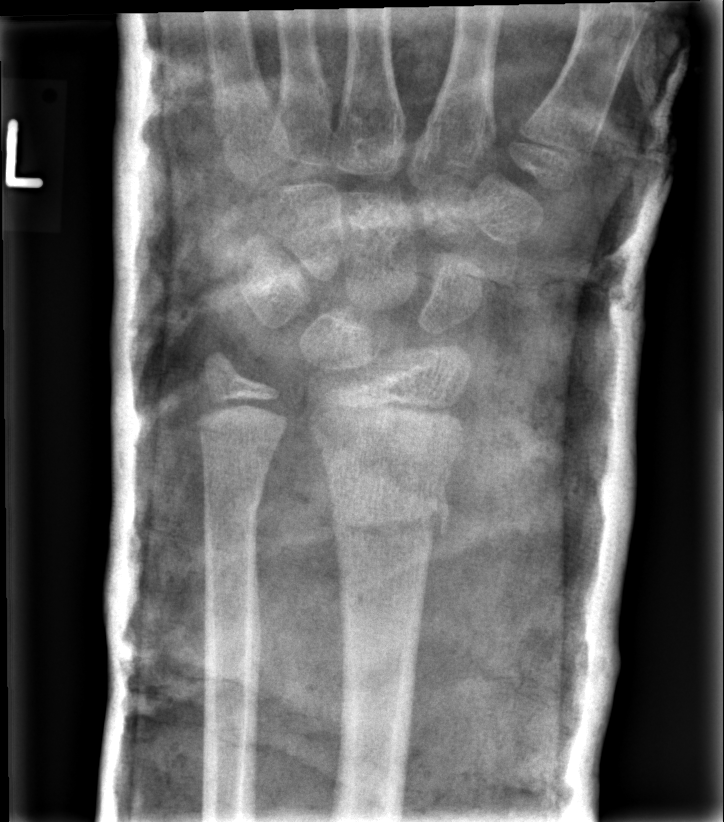

Frontal projection, left wrist X-ray, pediatric patient (female, age 8.7), subsequent exam.
Bone fracture = (left=325, top=487, right=450, bottom=554), (left=198, top=476, right=268, bottom=529)
AO code = 23-M/2.1